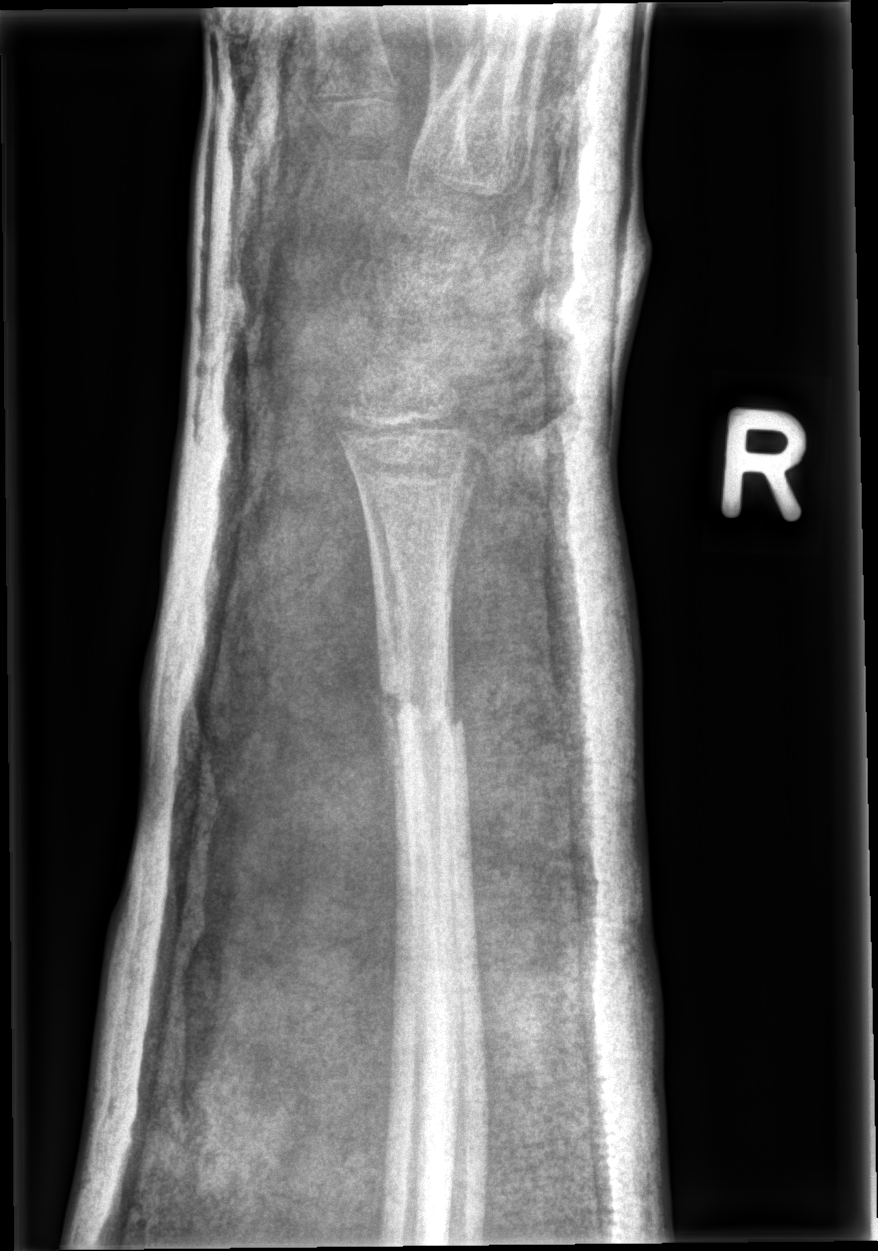 Right wrist X-ray; lateral view; imaged through cast —
{"fracture": "1 @ 371,655,469,753", "ao": "23r-M/3.1; 23u-E/7"}